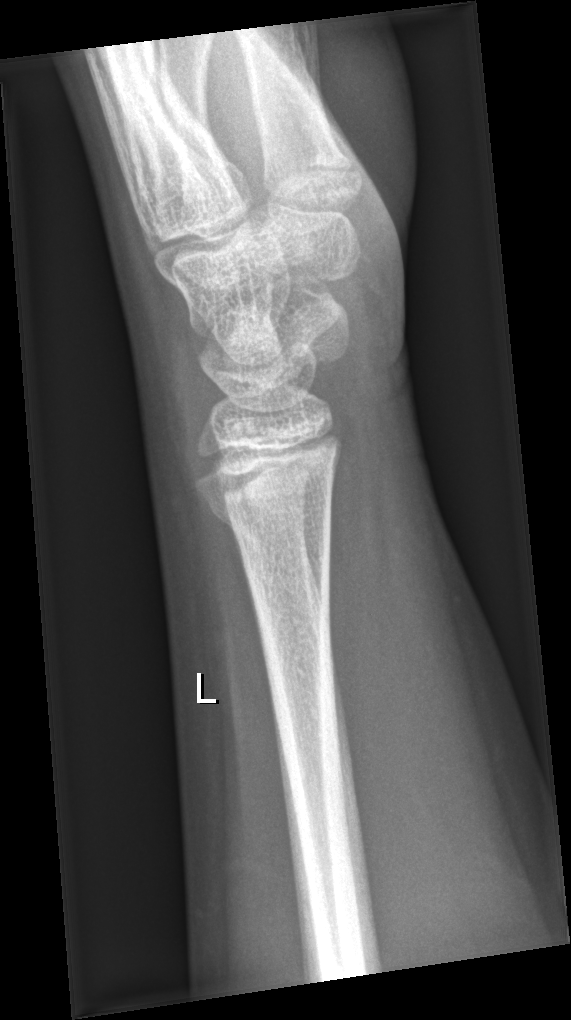

Left plain radiograph of the wrist | lat | 9.6y F:
(coordinates are [x1, y1, x2, y2] in image pixels)
Bone fracture = bbox(193, 474, 338, 552)
AO code = 23r-M/2.1